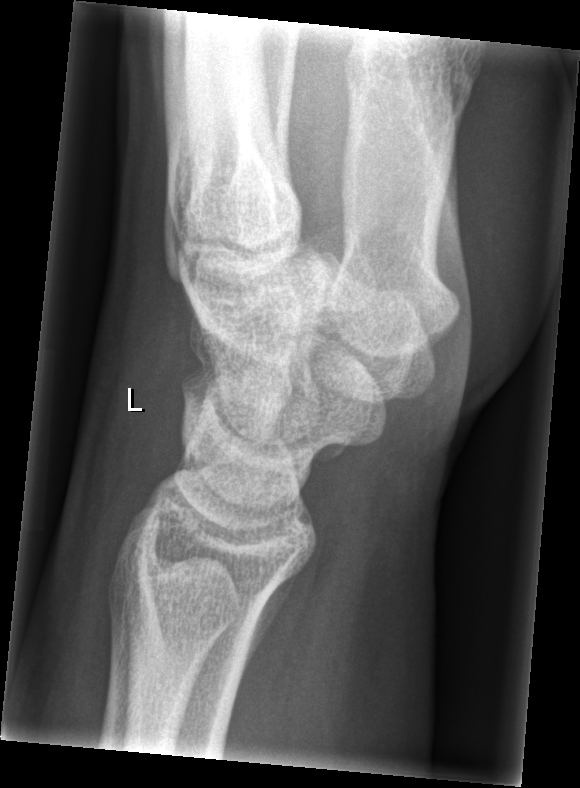

Lat view; left wrist plain film; 16.4y M; 580 by 788 pixels —
• Fx: none.